PA/AP · Lt plain radiograph of the wrist · image 85.7 mm wide. 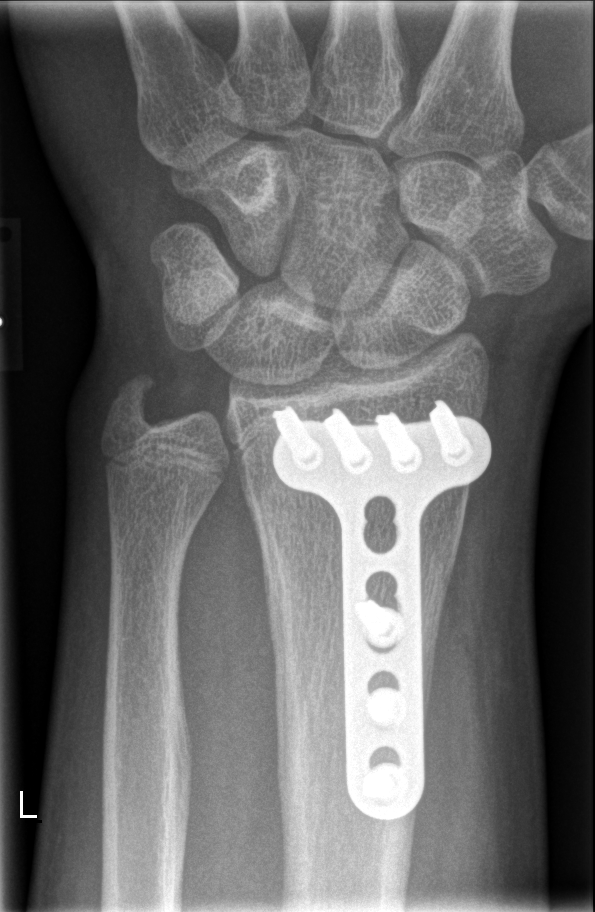

Fracture: (left=102, top=369, right=167, bottom=438). Metallic implant — (left=274, top=396, right=500, bottom=818).